PA/AP; left wrist X-ray.
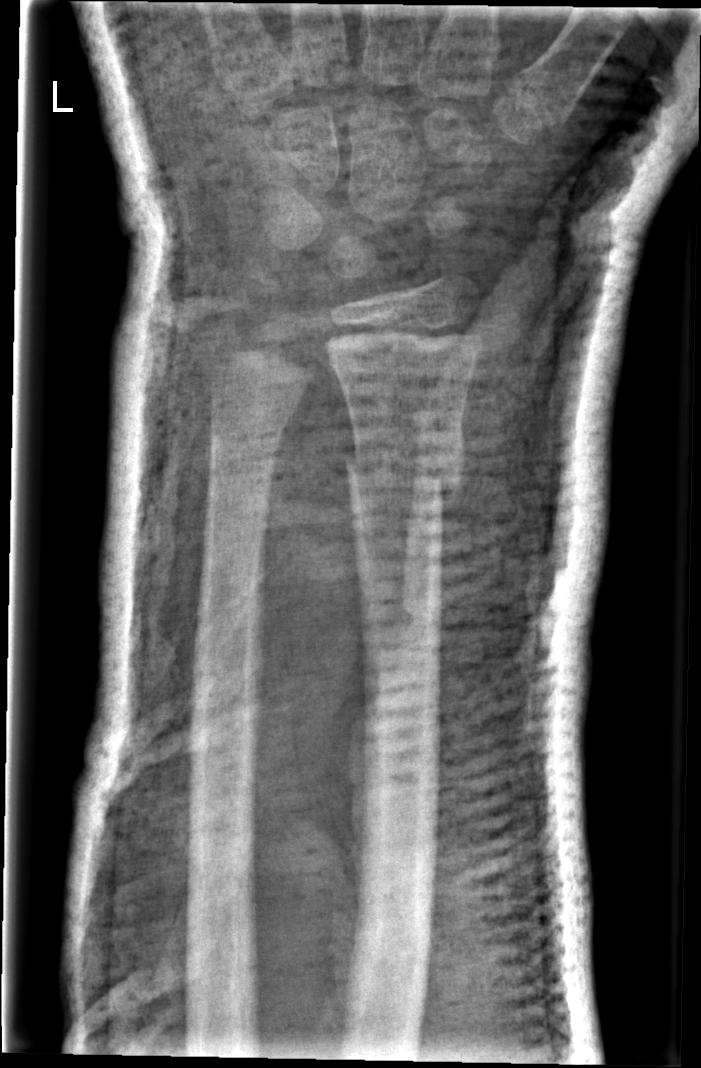
FINDINGS: (pixel coordinates, top-left origin, xyxy) Two fractures at (left=339, top=435, right=468, bottom=503); (left=202, top=395, right=296, bottom=450).